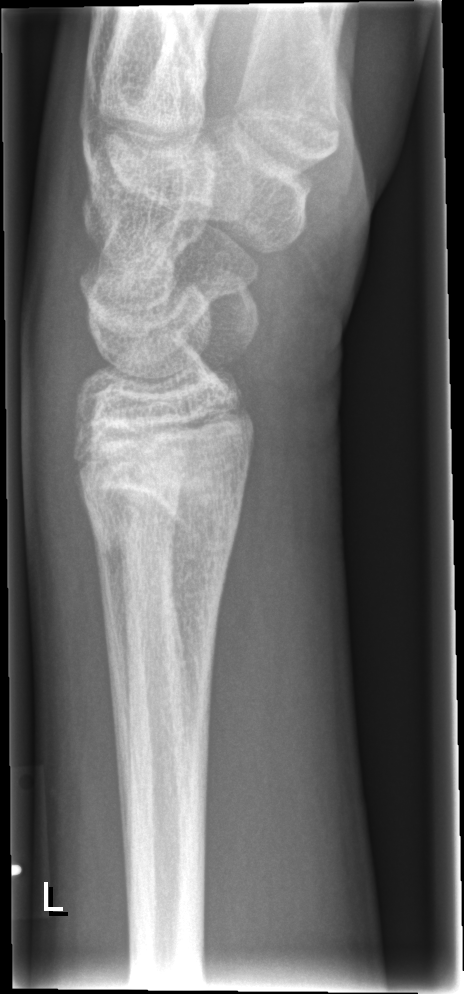

Lat · left wrist XR · male, 15.5 yo —
FINDINGS — Periosteal thickening — 100 539 131 873. Bone fracture: 75 450 250 575. AO/OTA classification: 23r-M/3.1; 23u-E/7.